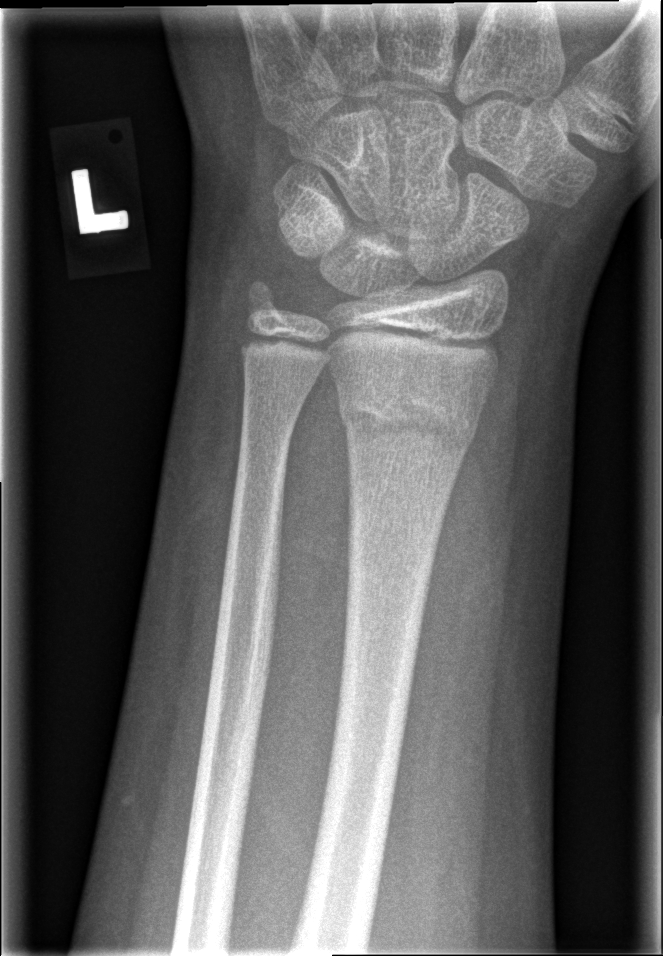 Lt wrist radiograph; AP; 10.1-year-old female; 95.5 mm image width.
Bounding boxes in image-pixel xyxy. Two bone fractures at [x1=333, y1=375, x2=482, y2=463] [x1=236, y1=273, x2=292, y2=328]. AO/OTA classification: 23r-M/3.1; 23u-E/7.